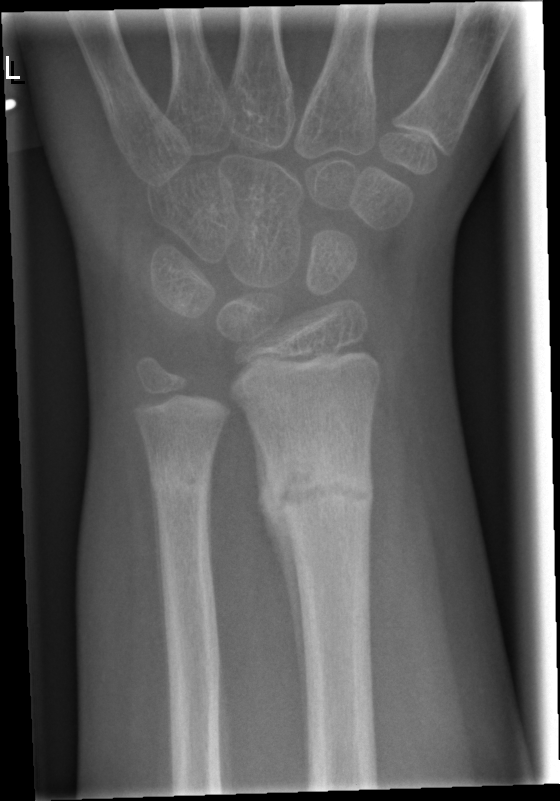

PA/AP projection, L wrist radiograph, subsequent exam, acquired on Siemens.
FINDINGS — (coordinates are [x1, y1, x2, y2] in image pixels) Reduced bone mineral density. Periosteal thickening: bbox(252, 427, 307, 745). AO/OTA classification: 23r-M/3.1; 23u-M/2.1. Bone fracture: bbox(254, 435, 377, 536); bbox(145, 449, 215, 502).